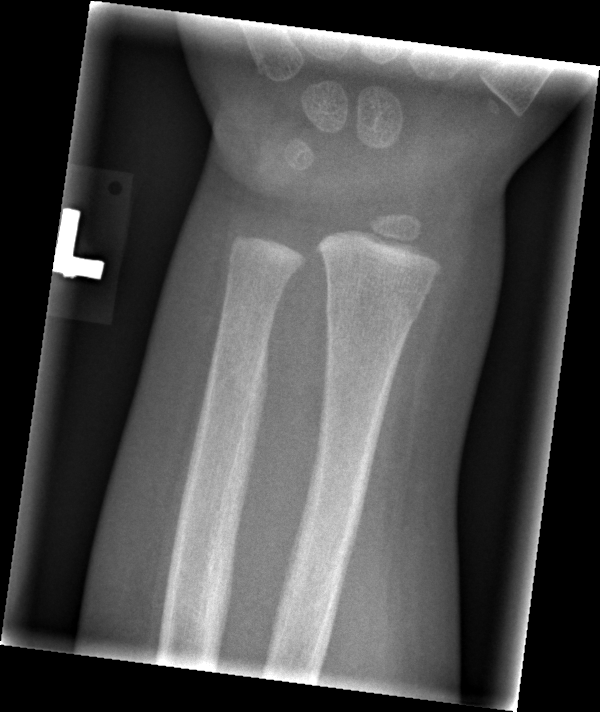

Lt wrist plain film; AP view; presentation radiograph:
AO/OTA: 23r-M/2.1
Fx: 322 277 432 350